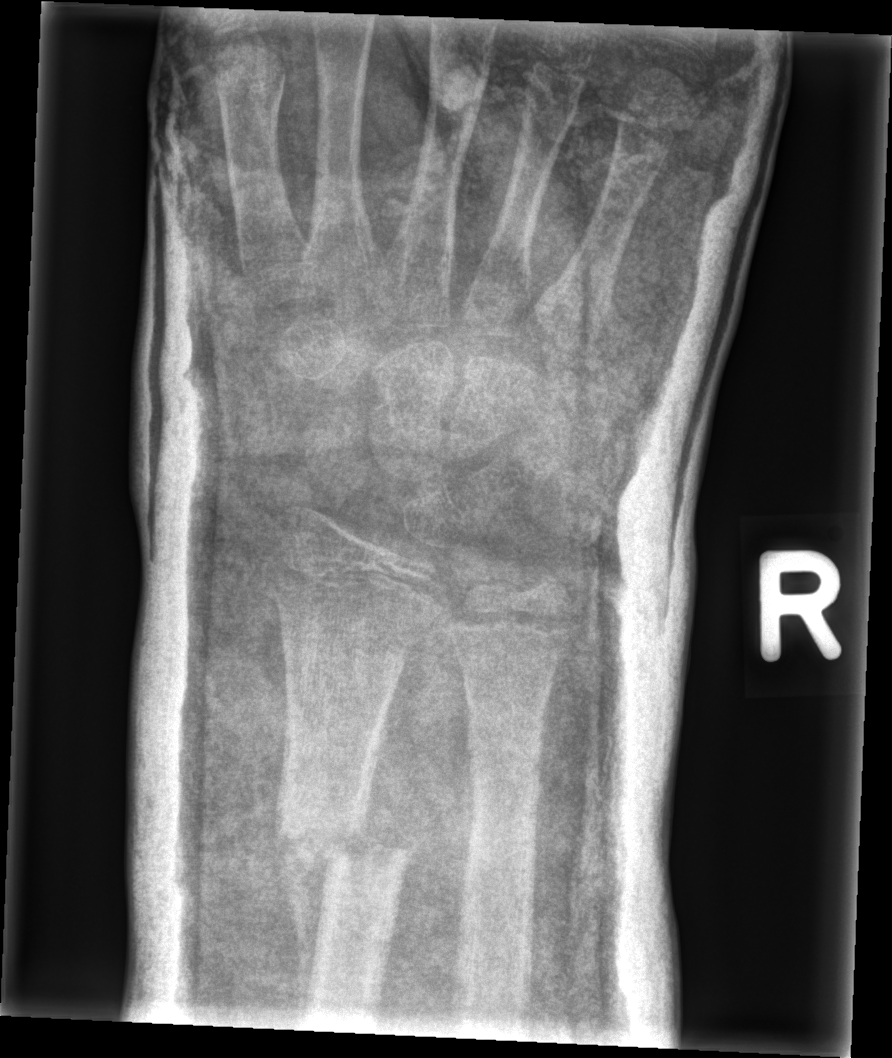 R wrist plain film · PA · cast present.
Periosteal reaction: (276, 816, 332, 1031) (350, 769, 411, 857).
Fracture classified AO/OTA 23r-M/3.1; 23u-E/7.
One Fx at (268, 771, 414, 961).